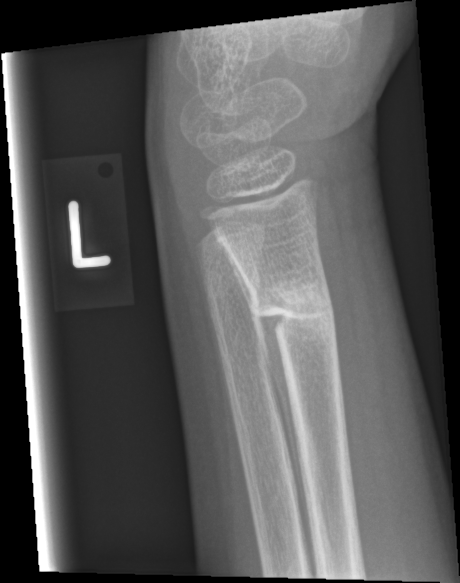

Lat projection | L wrist XR.
Q: Bone density?
A: Osteopenia
Q: Is there periosteal reaction?
A: Periosteal new bone: 215,236,312,541
Q: Fracture present?
A: Fx — 245,286,339,345